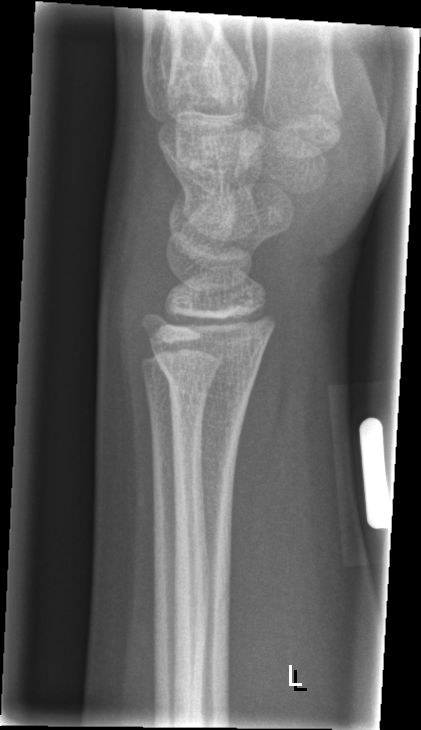
Lateral view · left wrist plain radiograph of the wrist · girl, 10.2 yo · Siemens · 421 x 730 px —
- Pixel coordinates, top-left origin, xyxy.
- Bone fracture — 152 346 263 403.
- Fracture classified AO/OTA 23r-M/2.1.